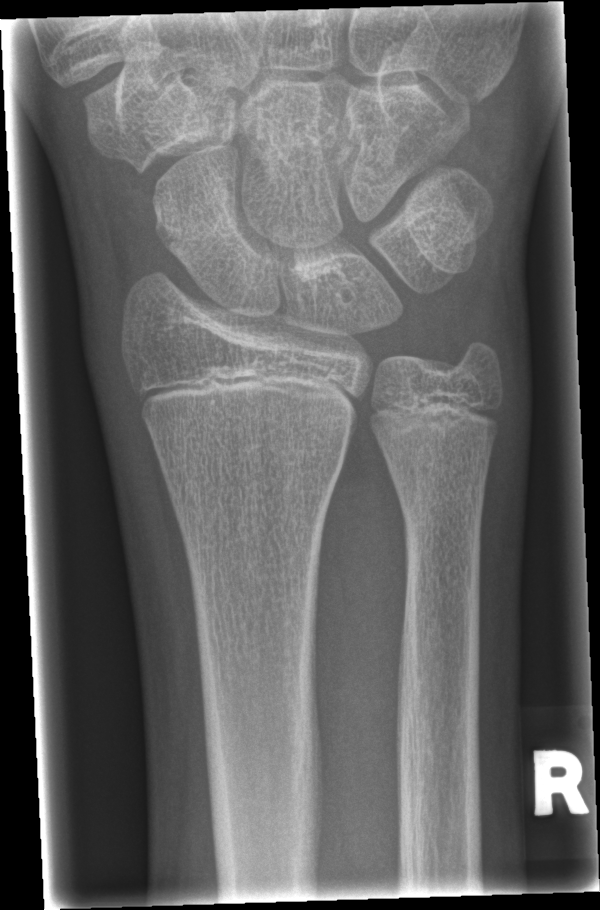 Rt wrist XR; AP projection; image size 600x910 —
- No fracture annotation.